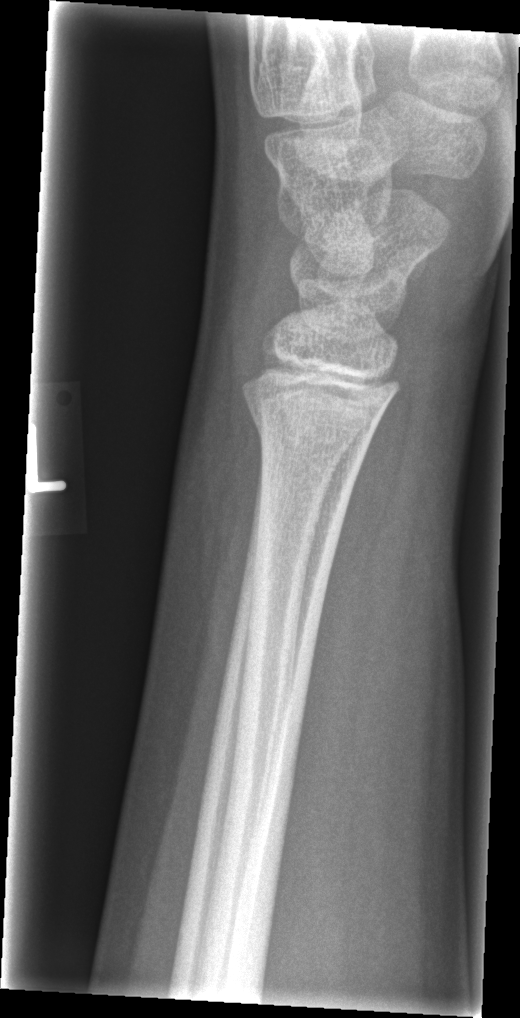
Lt plain radiograph of the wrist | lat view.
Pixel coordinates, top-left origin, xyxy. One fracture at (240, 372, 391, 473). AO/OTA classification: 23r-M/2.1.